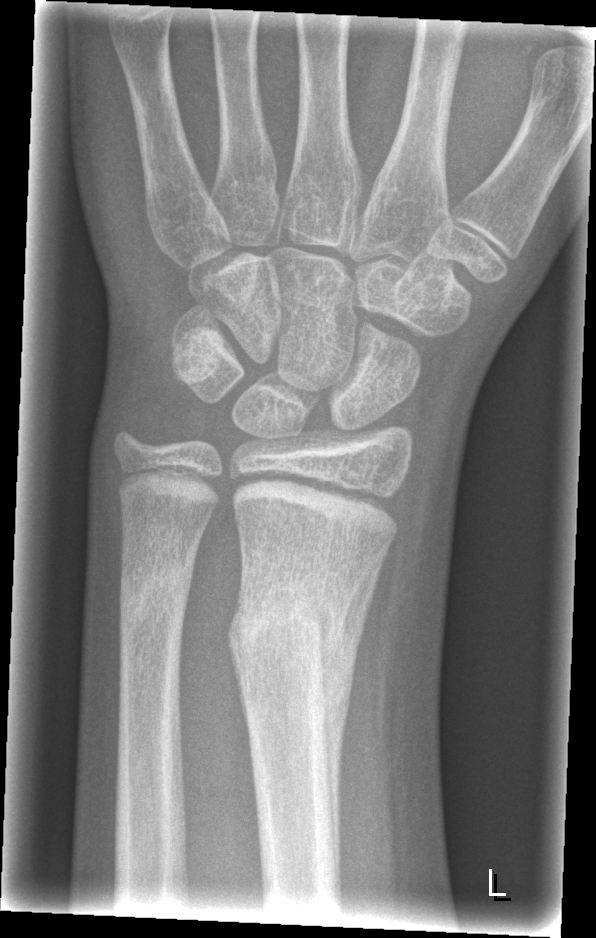
L wrist XR; posteroanterior projection; follow-up study.
Fx: 2 @ [x1=227, y1=579, x2=350, y2=676] [x1=118, y1=552, x2=198, y2=623]
AO/OTA: 23r-M/3.1; 23u-M/2.1
Periosteal thickening: [x1=315, y1=547, x2=385, y2=906]